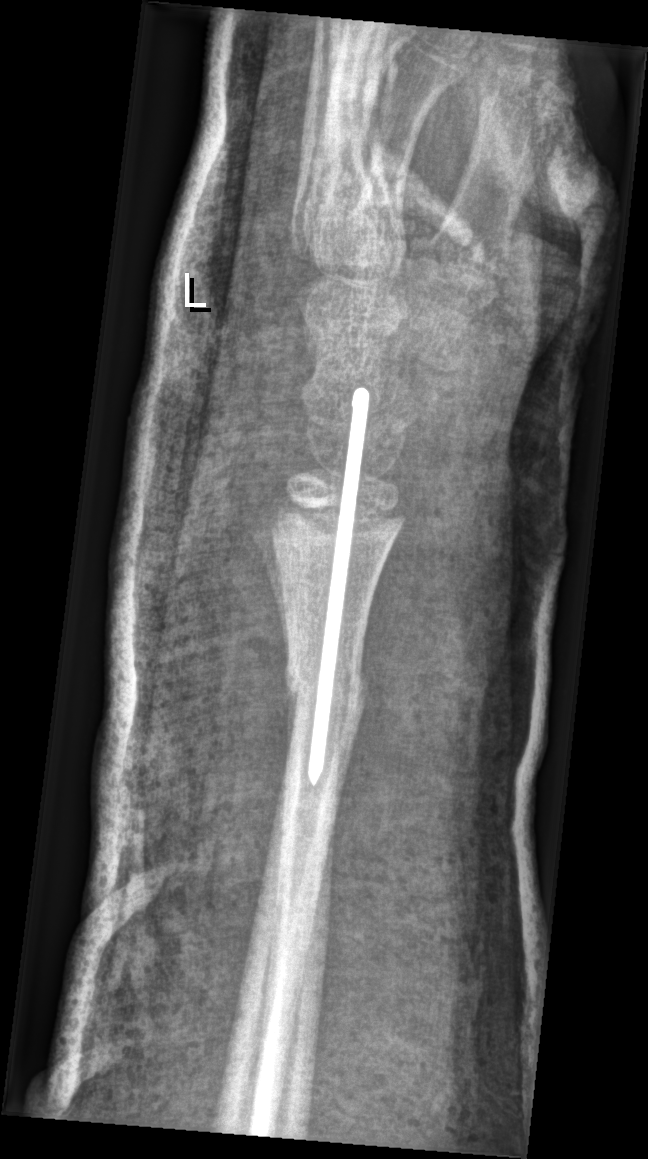
Lateral projection; left wrist radiograph; 9.9y M; follow-up study; in cast; image 93.3 mm wide —
AO/OTA classification: 23-M/3.1. One fracture at [275, 659, 372, 735]. One metallic implant at [308, 387, 369, 786].